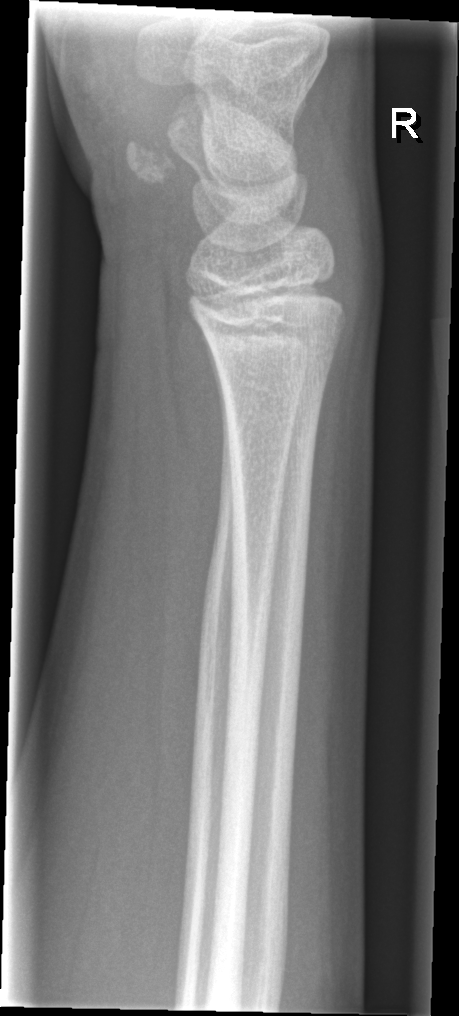 Rt wrist XR · lateral —
No fracture labeled.